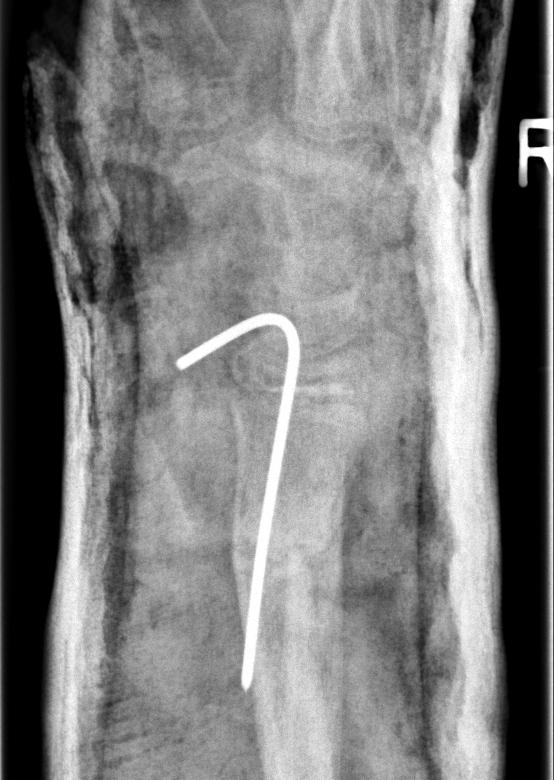
Lat view · Rt plain radiograph of the wrist · cast present · detector: Siemens:
Q: Is there any metallic hardware?
A: Hardware: bbox(167, 305, 308, 701)
Q: Is there a fracture?
A: Bone fracture identified at bbox(208, 502, 358, 608)
Q: AO code?
A: AO/OTA classification: 23r-M/3.1